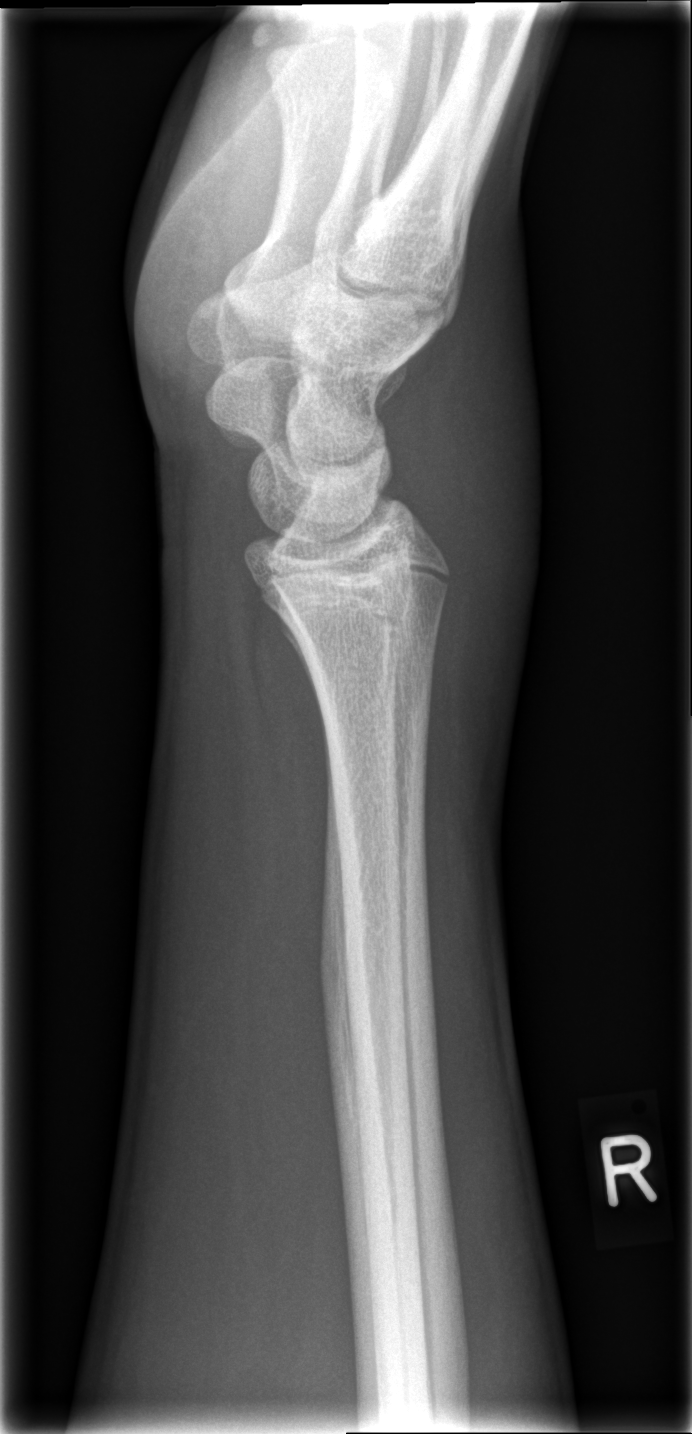 Lateral view · right wrist radiograph · age 16.3 y, male · acquired on Siemens · 692 by 1434 pixels
(pixel coordinates, top-left origin, xyxy)
soft-tissue finding: (left=374, top=239, right=554, bottom=791)
bone fracture: none labeled